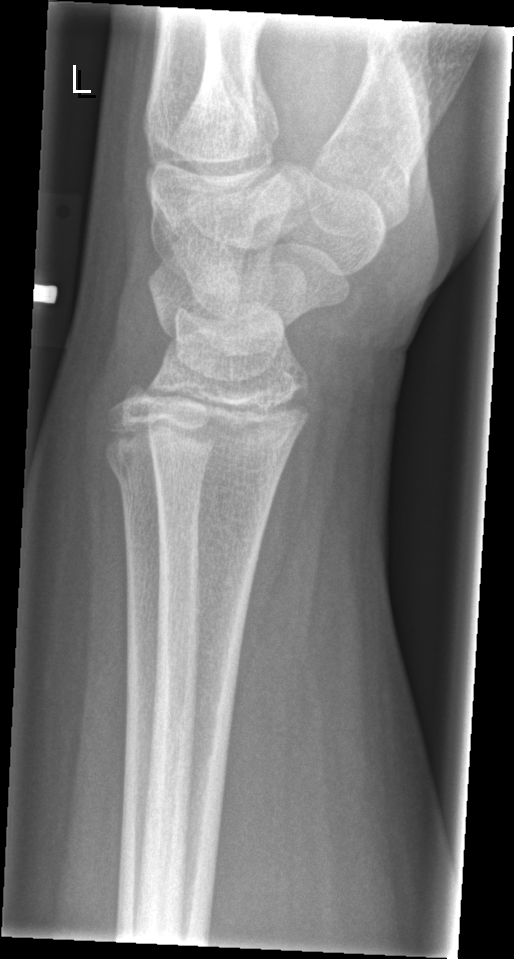

Lateral · left pediatric wrist radiograph · 12.8y M · detector: Siemens · image size 514x959.
(coordinates are [x1, y1, x2, y2] in image pixels)
Fx: 103,445,213,507